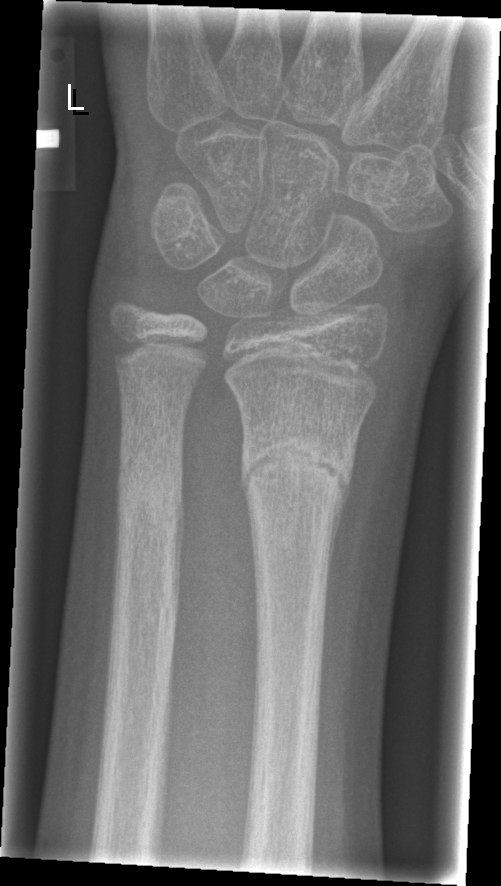
Lt pediatric wrist radiograph | PA view:
Bone fracture: 235 428 357 518
  112 467 187 535
AO classification: 23r-M/3.1; 23u-M/2.1
Osteopenia: present